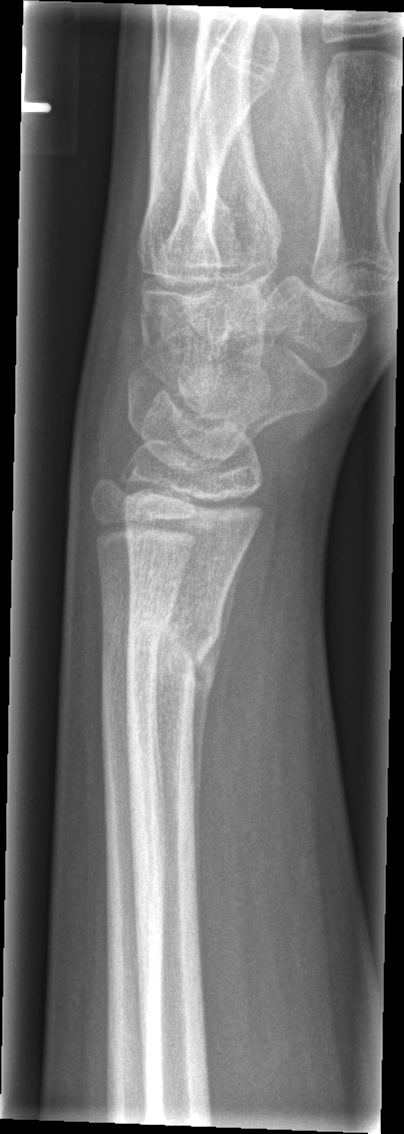
Lat projection; Lt wrist plain film
Findings: AO/OTA classification: 23-M/2.1. One fracture at [x1=122, y1=604, x2=223, y2=685]. One periosteal new bone at [x1=190, y1=544, x2=250, y2=930].